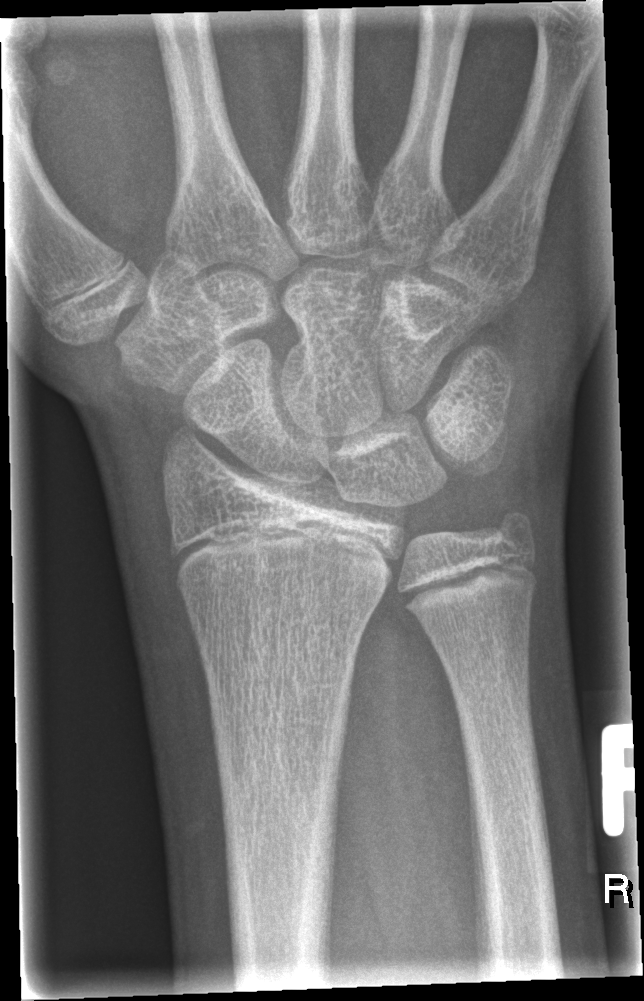

Posteroanterior, right wrist XR, presentation radiograph
Q: Fracture present?
A: No fracture bounding box